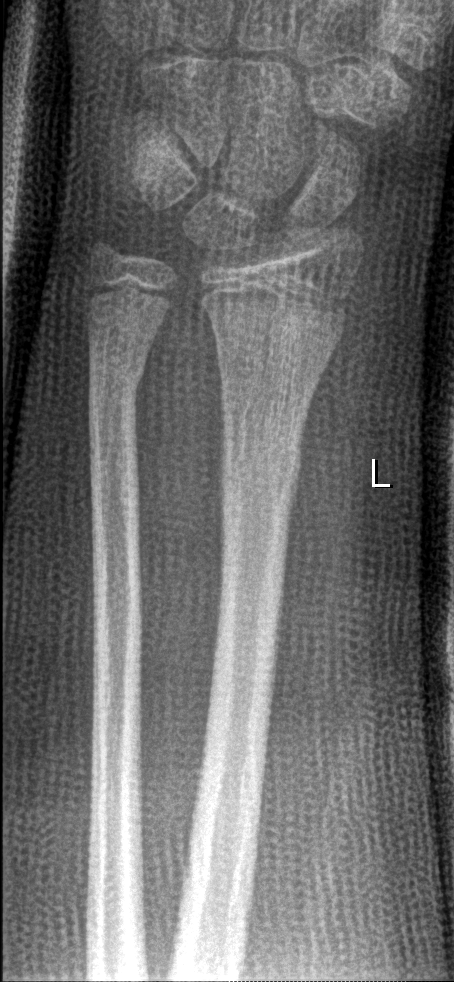
Lt pediatric wrist radiograph; AP view; cast present:
ao: 23-M/2.1
fracture: 2 @ (left=213, top=439, right=304, bottom=510), (left=84, top=343, right=147, bottom=396)